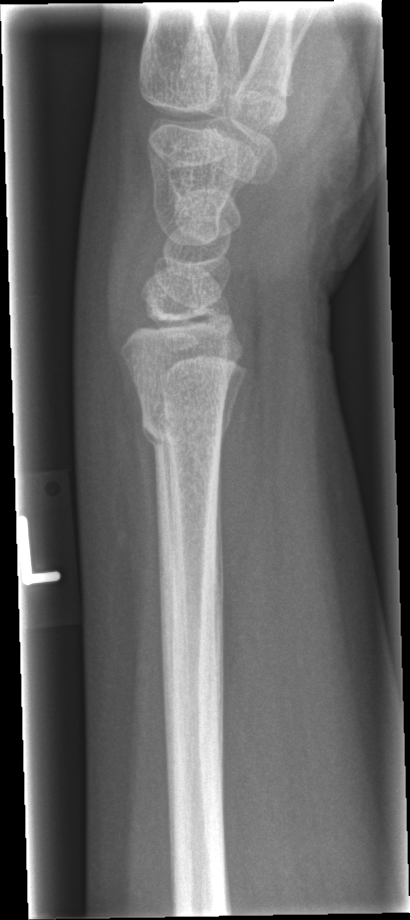
Lat projection; left wrist radiograph; 8.6-year-old girl; 410x920
FINDINGS: (pixel coordinates, top-left origin, xyxy) One bone fracture at bbox(138, 402, 226, 461).